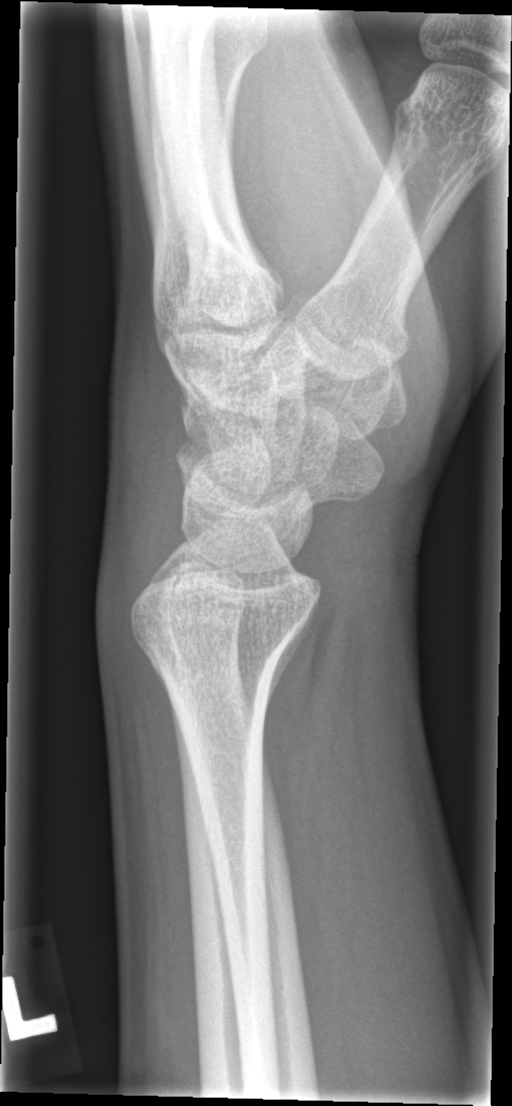 Left wrist radiograph · lateral · age 17.5 y, male · index exam · 73.7 mm image width:
FINDINGS: No fracture bounding box.